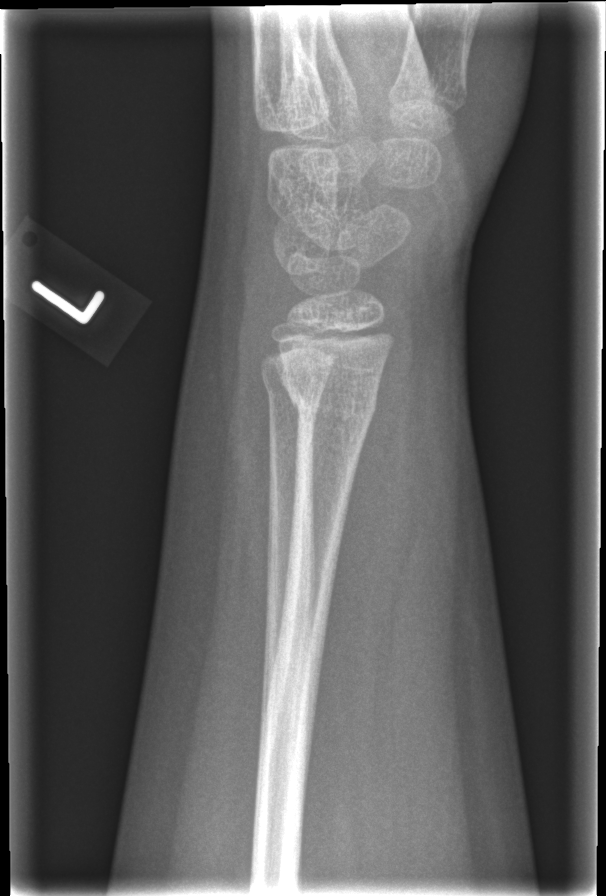

Lt pediatric wrist radiograph, lateral, 6.4y F, image width 87.3 mm, image size 606x896 —
Coordinates are [x1, y1, x2, y2] in image pixels.
Two Fx at <280,378>-<381,433>; <261,363>-<329,413>.
AO code 23-M/2.1.